Lt wrist plain film · AP view · girl, 15.2 yo · 700 by 763 pixels — 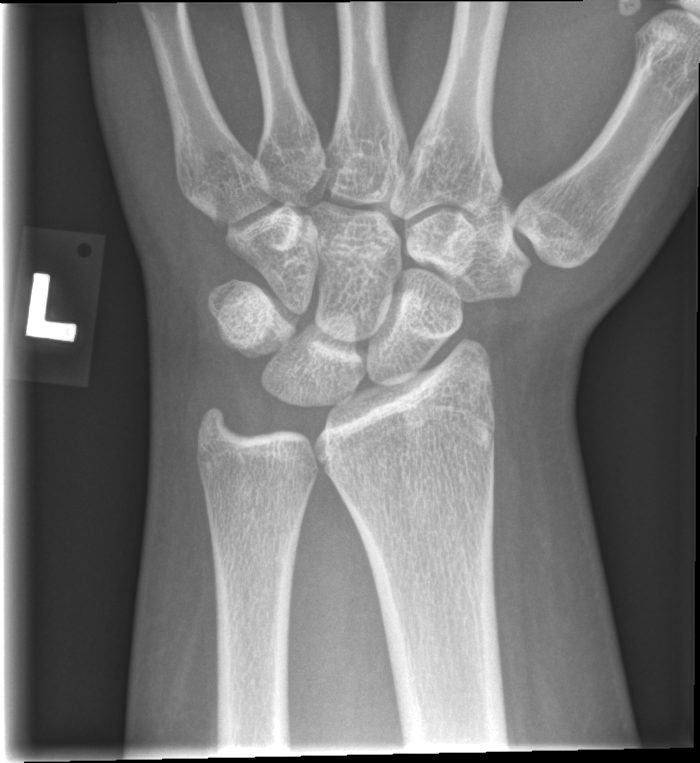

Q: Is there a fracture?
A: Fracture: none labeled